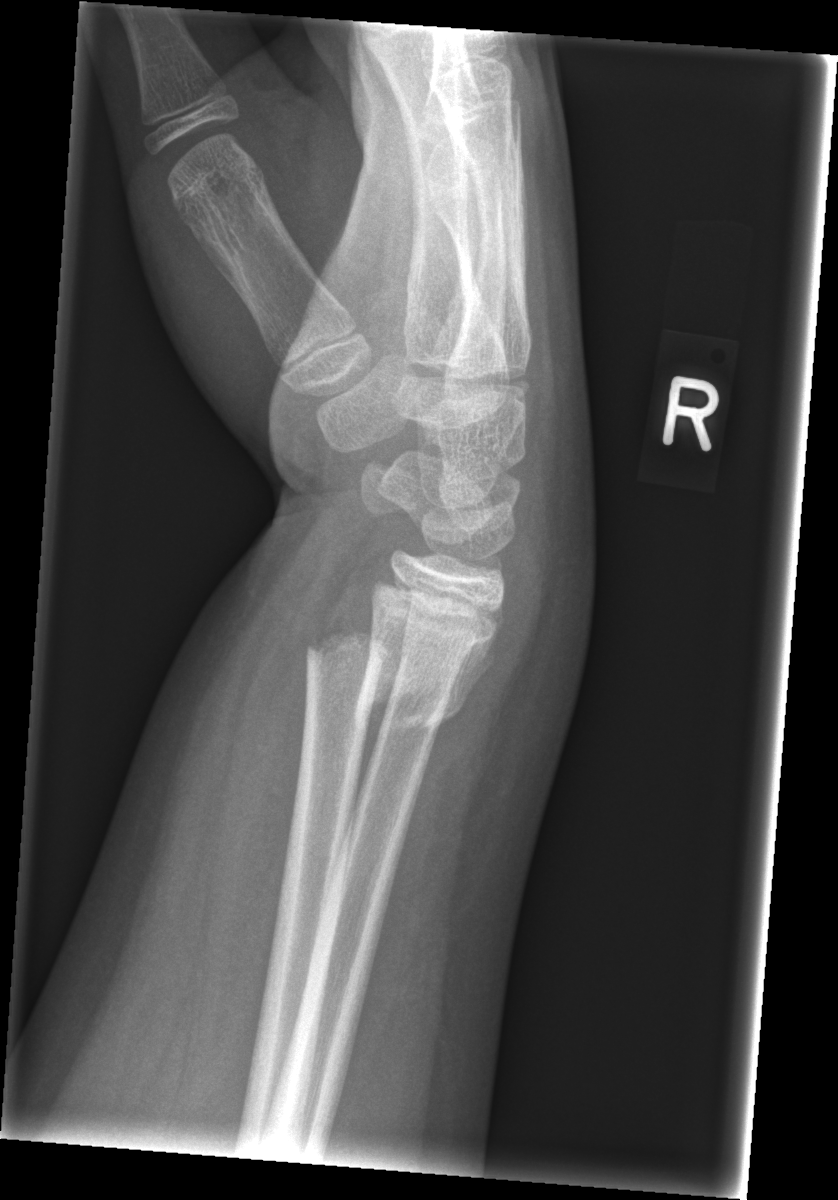

Rt wrist X-ray; lat projection; 9.5-year-old girl; 838x1200 —
Fracture: <302,622>-<468,739>, <398,614>-<500,669>
Pronator quadratus fat-pad sign: 1 @ <212,574>-<335,1079>